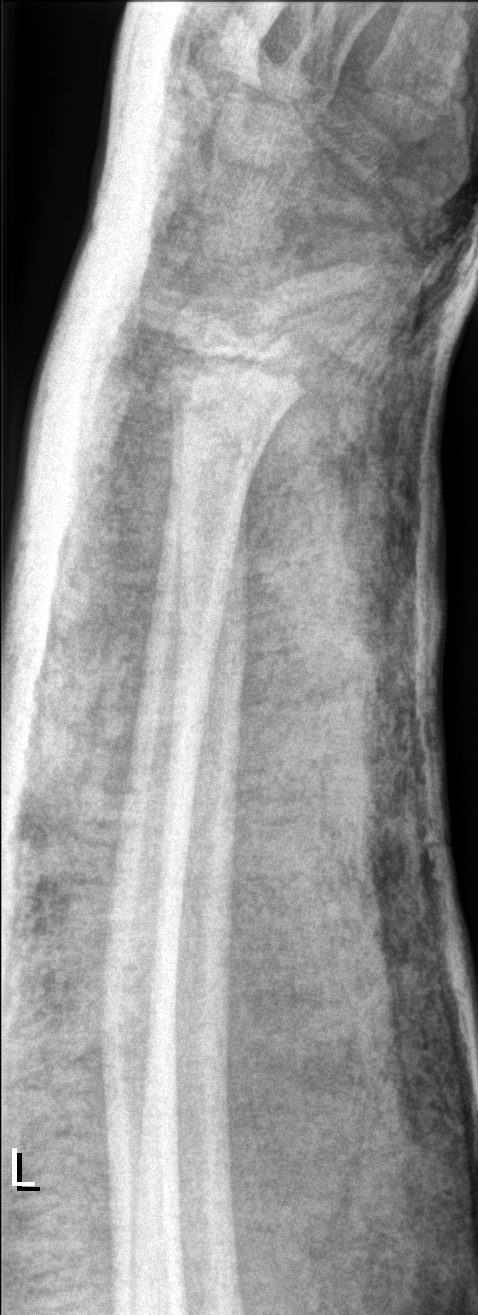

Lat | left wrist XR | 8.8y M —
Fracture — bbox(148, 340, 319, 439).